AP · Rt plain radiograph of the wrist · follow-up study · detector: Siemens · image 94.2 mm wide:

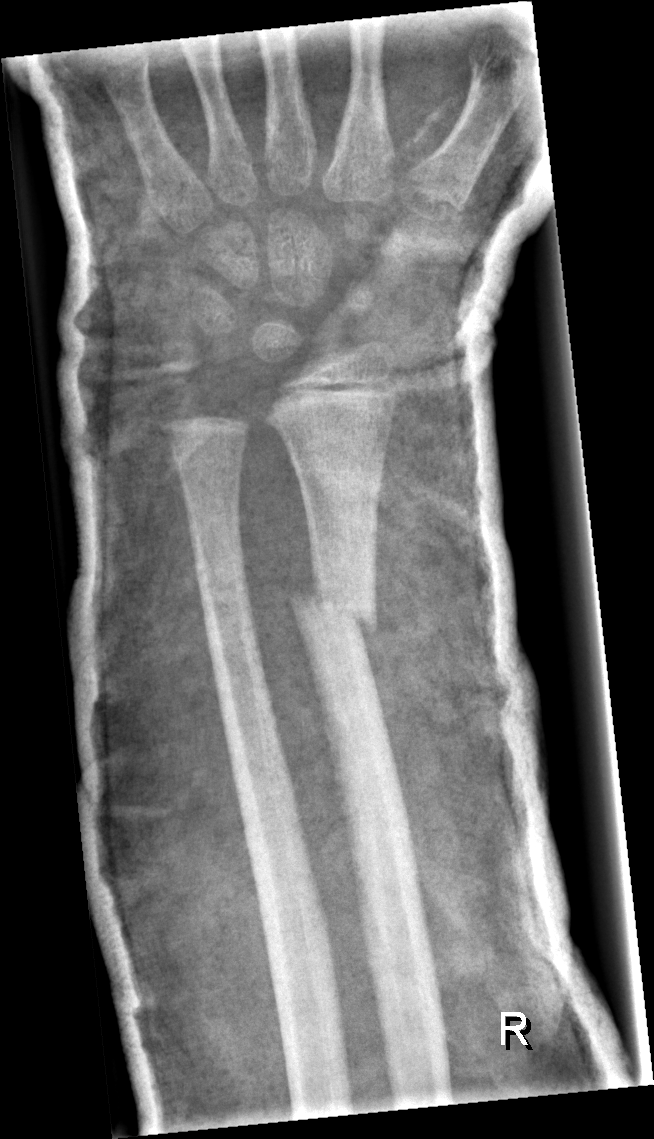 Fx: 1 @ [x1=285, y1=585, x2=383, y2=639]
AO classification: 23r-M/3.1